Left wrist X-ray · imaged through cast:

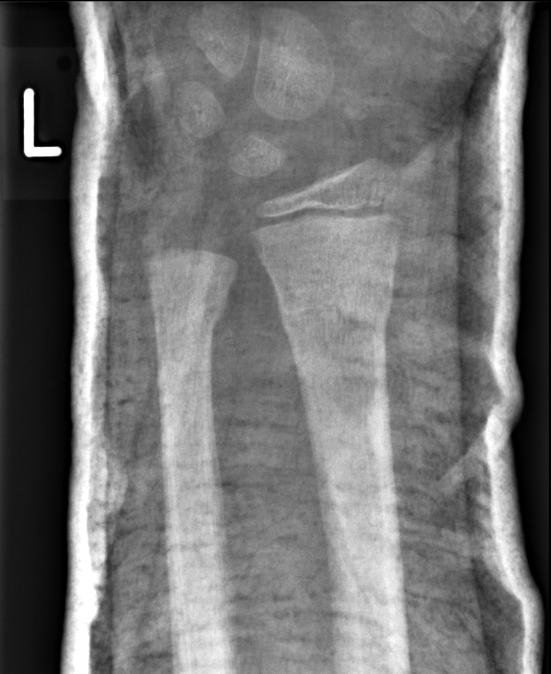 (pixel coordinates, top-left origin, xyxy)
Fx: 2 @ [x1=276, y1=278, x2=396, y2=352] [x1=149, y1=285, x2=232, y2=345]
AO classification: 23-M/3.1